Right wrist pediatric wrist radiograph; lateral; 15-year-old male; subsequent exam —

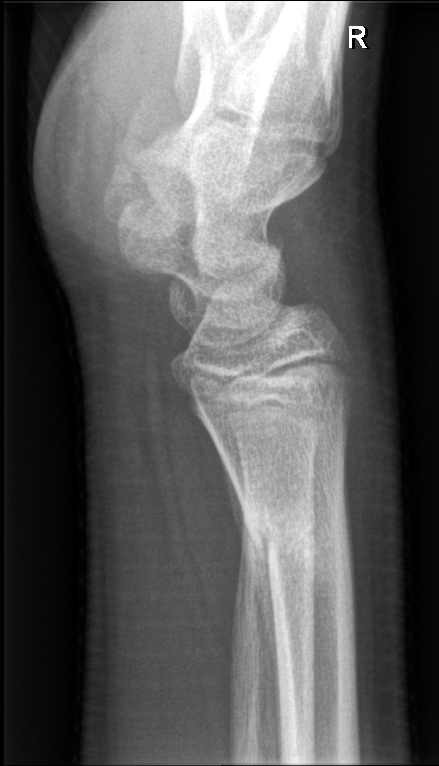

(coordinates are [x1, y1, x2, y2] in image pixels)
periosteal new bone: (left=214, top=439, right=277, bottom=706)
bone fracture: (left=238, top=499, right=358, bottom=592)
osteopenia: present